Right wrist radiograph; frontal projection; follow-up; image 130.5 mm wide; 879x1372:

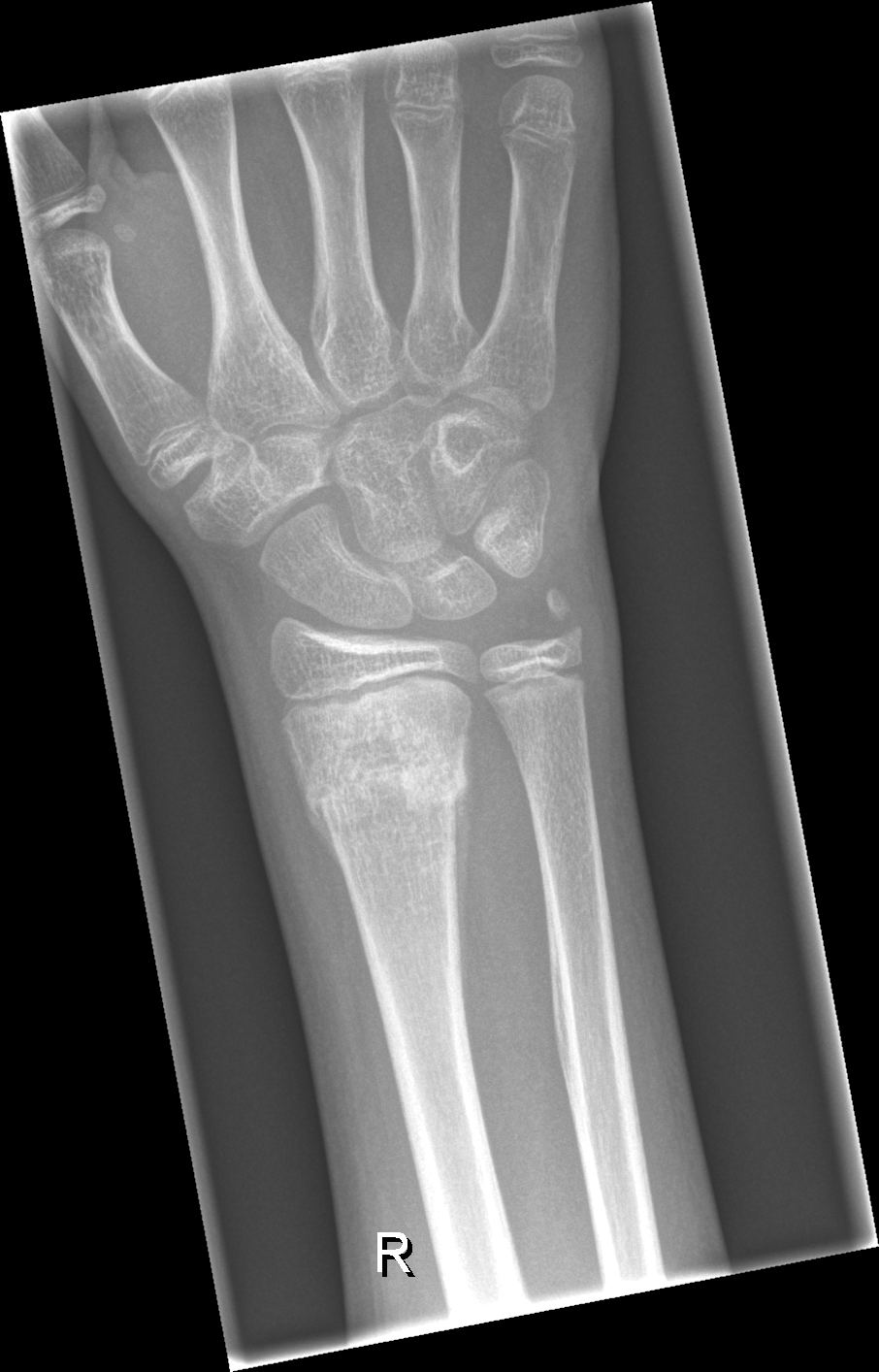

AO/OTA classification: 23r-M/3.1; 23u-E/7. Periosteal reaction — [x1=282, y1=725, x2=345, y2=887]; [x1=452, y1=788, x2=472, y2=1061]; [x1=461, y1=709, x2=473, y2=789]. Osteopenic. Fx: [x1=290, y1=711, x2=474, y2=842] [x1=524, y1=583, x2=591, y2=651].